Lateral view | right wrist radiograph | cast in situ | image width 73.9 mm | 513x1122:
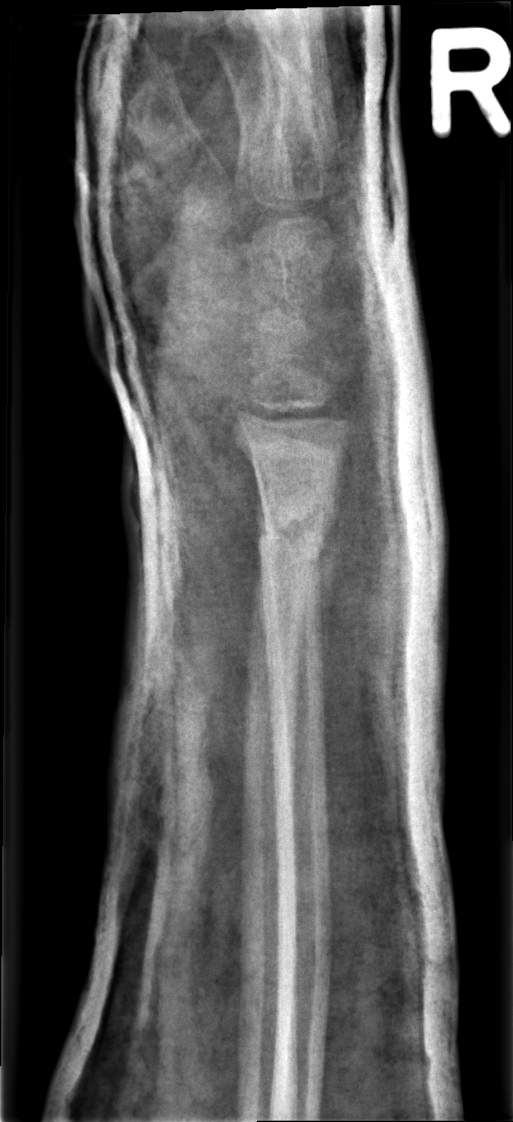
Fx identified at 252,493,340,569.